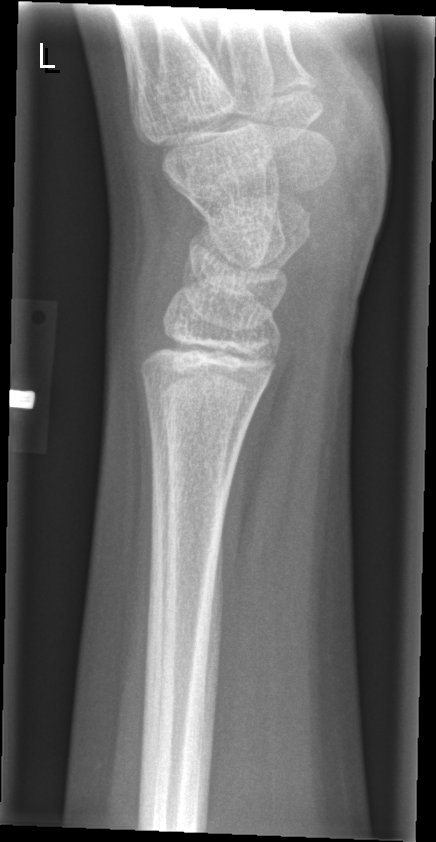 Lateral projection | left wrist XR | presentation radiograph —
Fx = none labeled